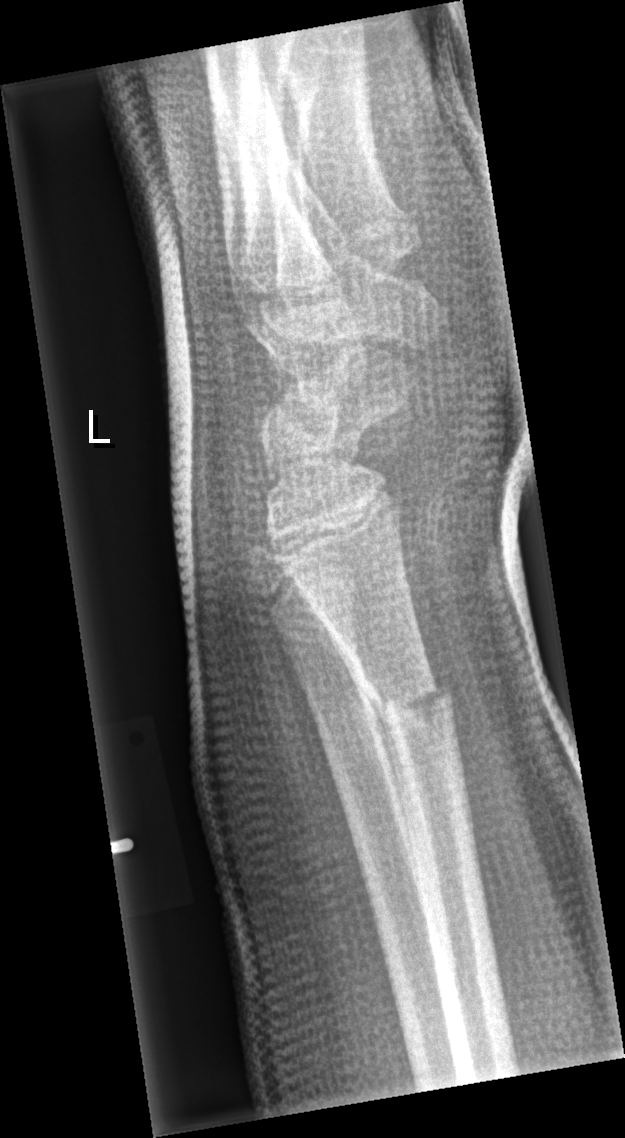 L wrist XR · lat projection · follow-up · imaged through cast · detector: Siemens.
Boxes as x1,y1,x2,y2 (top-left / bottom-right, pixel units). Bone fracture identified at 359 662 460 738.